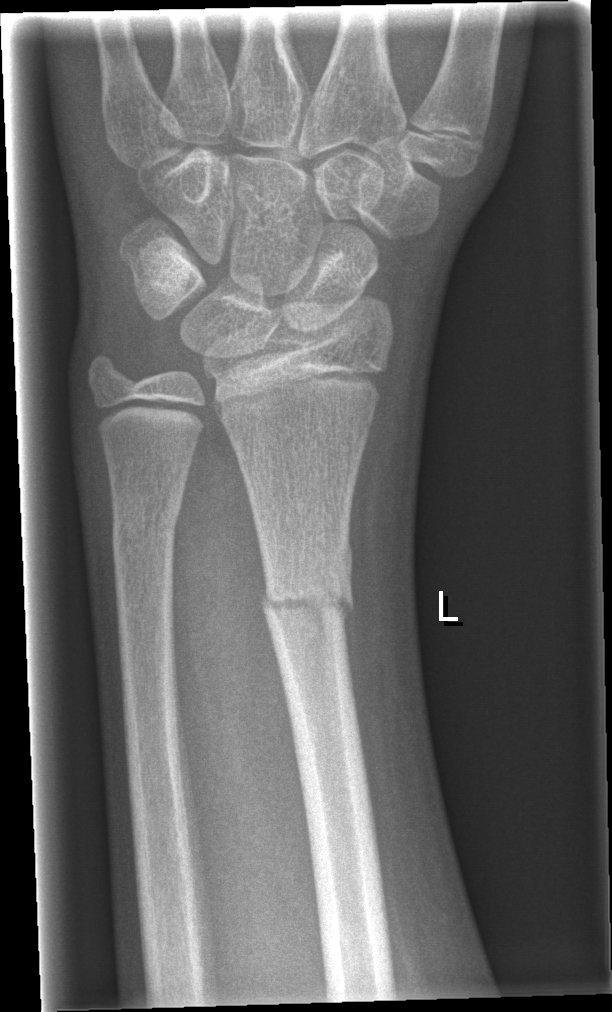
Left wrist plain radiograph of the wrist; frontal projection; 12.6y F; 612 by 1012 pixels:
{
  "_coords": "boxes as x1,y1,x2,y2 (top-left / bottom-right, pixel units)",
  "fracture": "2 @ 254,548,359,656; 106,480,190,580",
  "ao": "23r-M/3.1; 23u-M/2.1"
}